Lateral; L plain radiograph of the wrist; age 9.8 y, boy; acquired on Siemens — 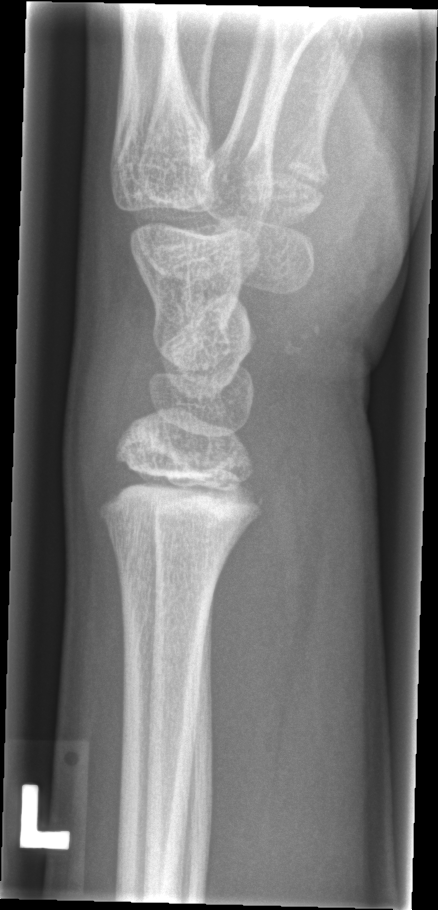

bone fracture: none labeled